PA/AP view, Lt wrist XR, pediatric patient (girl, age 9.7), acquired on Siemens, 506x1172 —

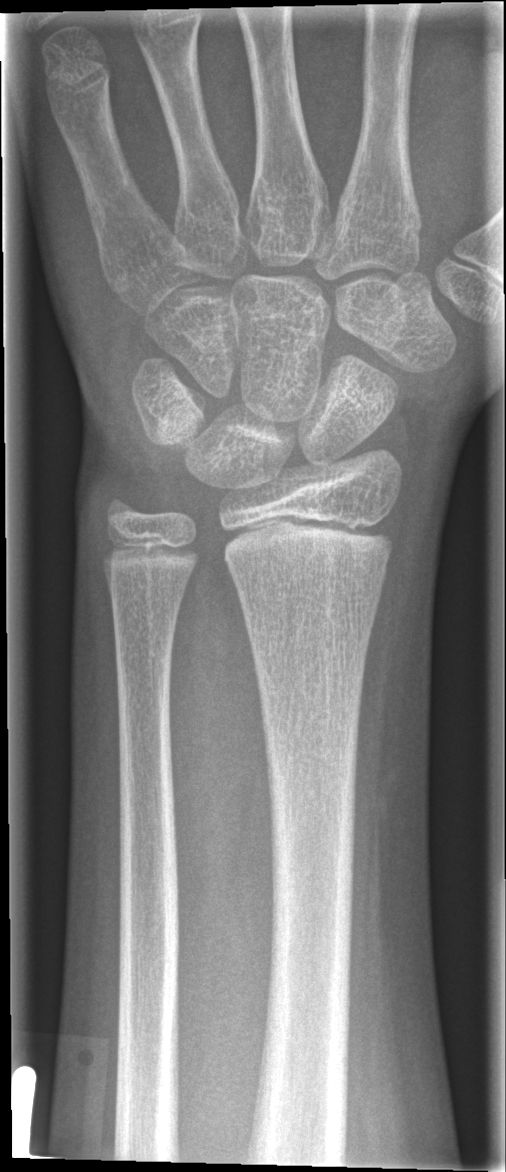
Fracture: none labeled